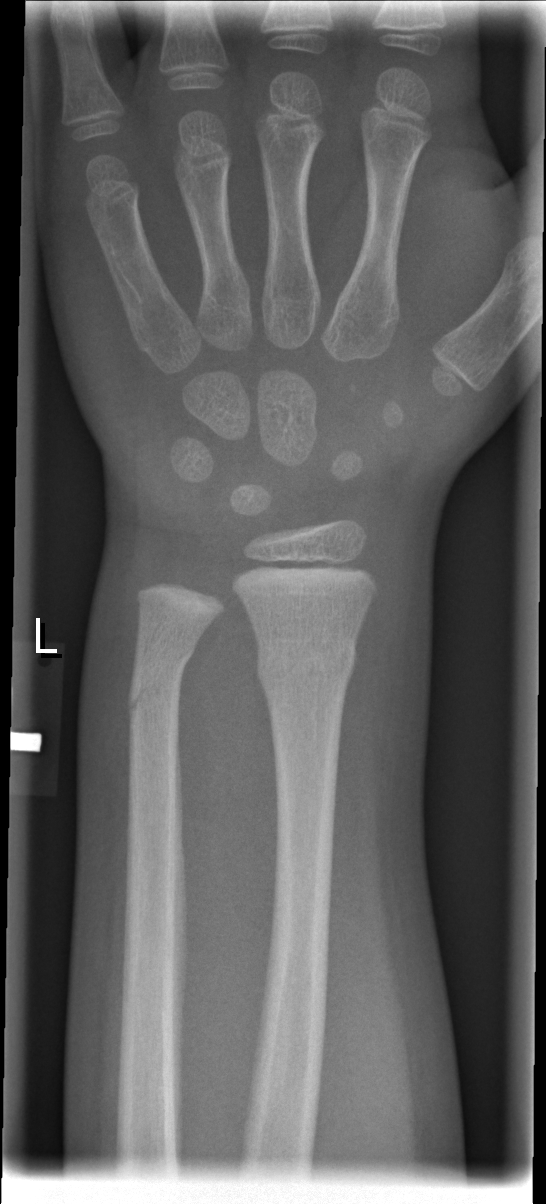 PA/AP projection, left wrist radiograph, age 5.4 y, male, detector: Siemens —
* AO/OTA classification: 23-M/2.1.
* Two bone fractures at (left=254, top=637, right=359, bottom=694); (left=126, top=646, right=195, bottom=721).